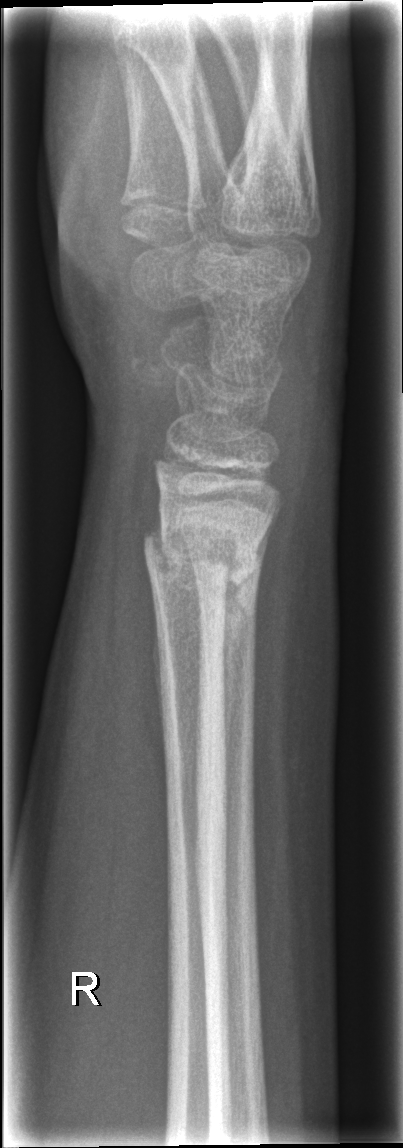 Lat | Rt wrist X-ray | male, 10.1 yo | subsequent exam | acquired on Siemens
Q: Any periosteal thickening?
A: Periosteal reaction: [x1=224, y1=567, x2=257, y2=752]; [x1=152, y1=593, x2=164, y2=736]
Q: Locate any fractures.
A: Fx — [x1=141, y1=517, x2=271, y2=597]
Q: Is there osteopenia?
A: Osteopenia
Q: What is the AO/OTA classification?
A: AO/OTA classification: 23r-M/3.1; 23u-M/2.1; 23u-E/7